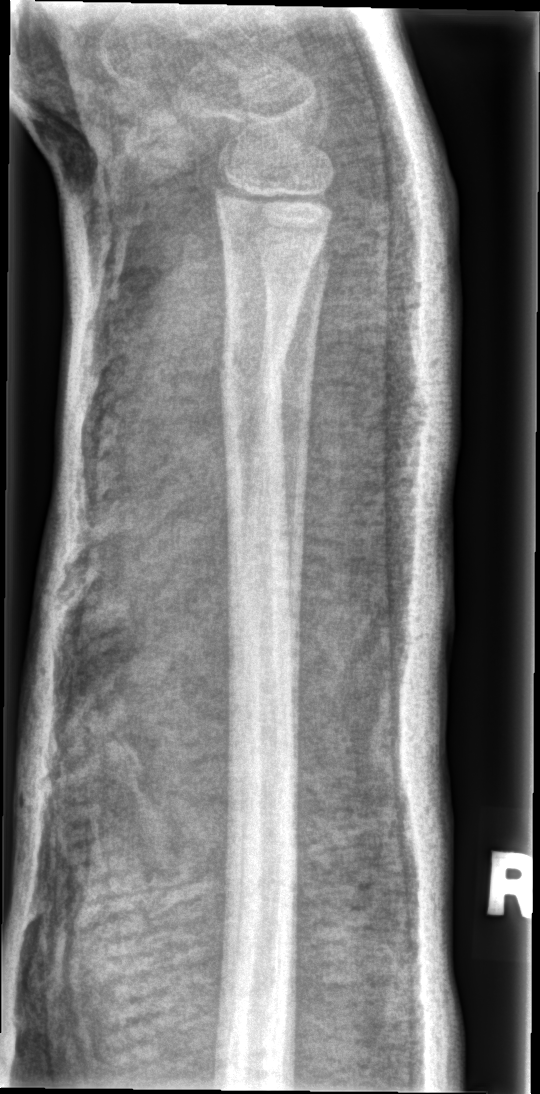

Rt wrist plain film · lateral.
Q: Any fracture seen?
A: Fx identified at 214,332,296,412